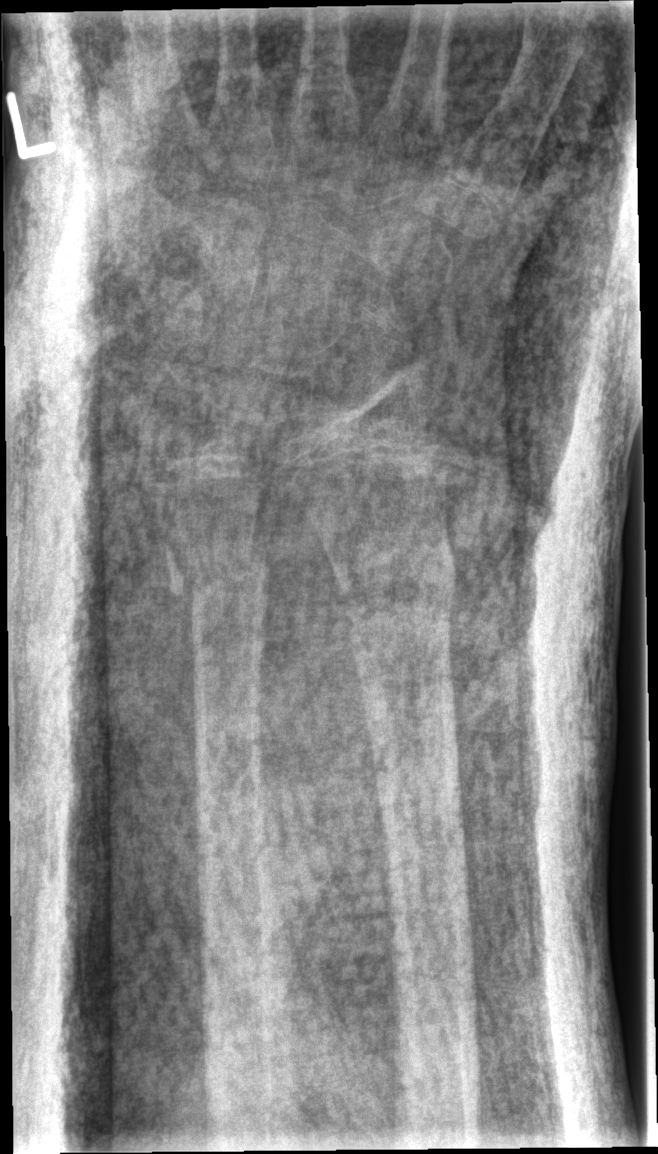

PA projection, Lt wrist X-ray, detector: Siemens, 658 by 1154 pixels:
{"ao": "23-M/3.1", "fracture": "(left=334, top=531, right=460, bottom=634), (left=178, top=544, right=275, bottom=606)"}